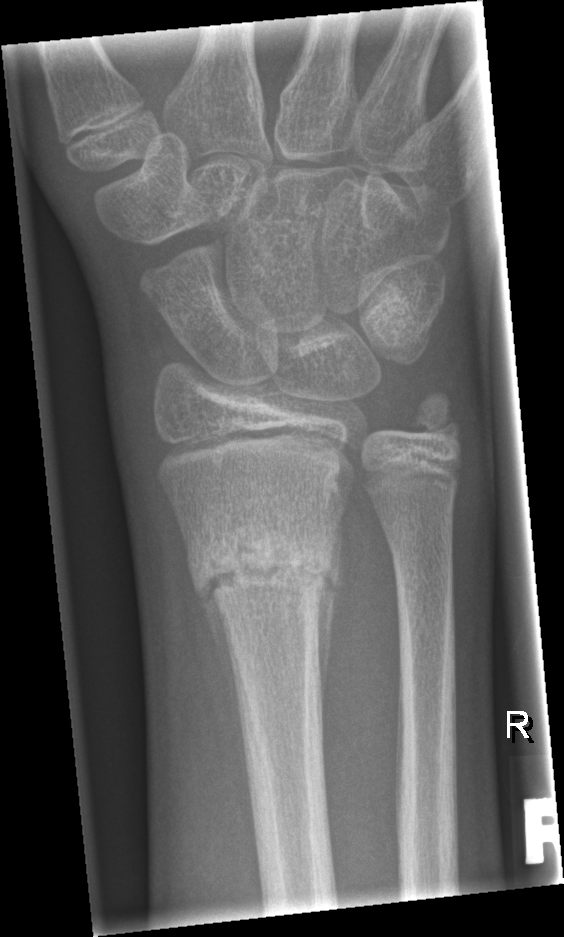

PA/AP; right wrist radiograph; male, 14.4 yo:
Decreased bone density (osteopenia). AO/OTA classification: 23r-M/3.1; 23u-E/7. Bone fracture identified at bbox(186, 515, 343, 623); bbox(407, 387, 466, 447). Periosteal thickening — bbox(188, 547, 252, 797); bbox(311, 506, 342, 709).